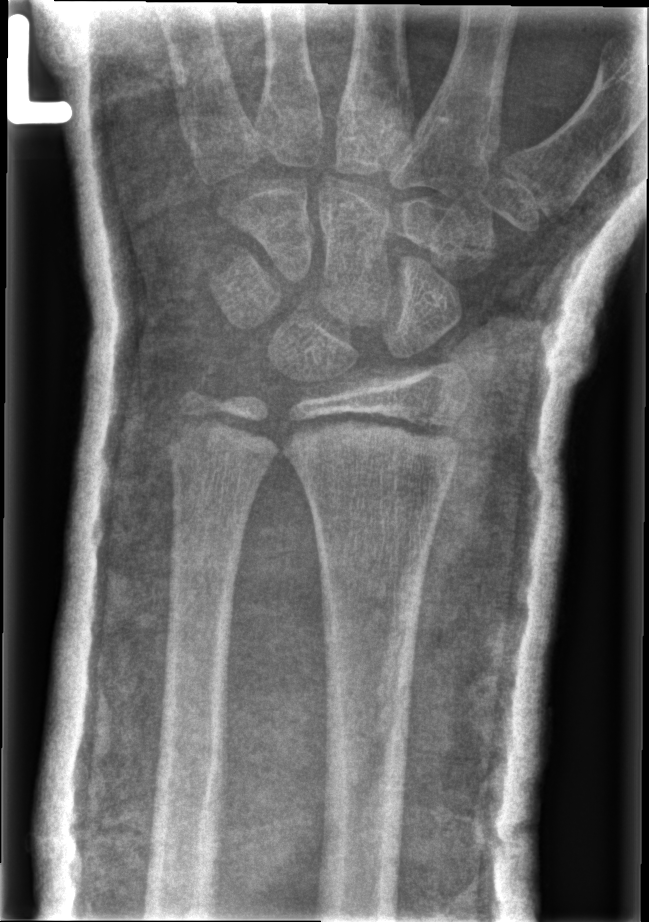
Left wrist plain radiograph of the wrist | AP —
Fracture present but not clearly seen in this view. AO code 23r-E/2.1; 23u-E/7.